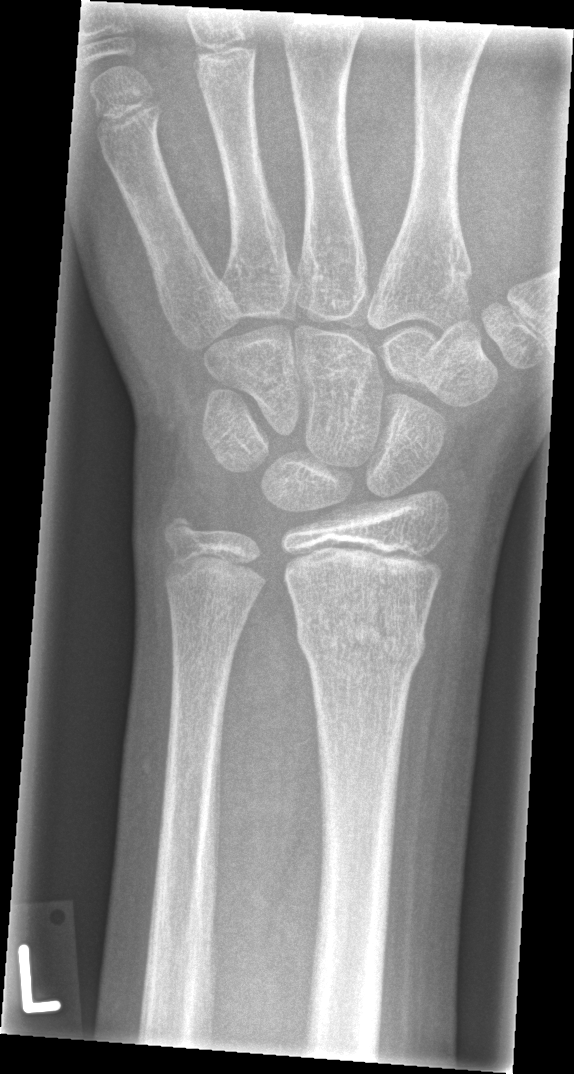
PA view, left wrist plain film.
Fracture = <293,603>-<430,682>, <156,507>-<209,558>
AO code = 23r-M/3.1; 23u-E/7